Rt pediatric wrist radiograph; lat view; index exam: 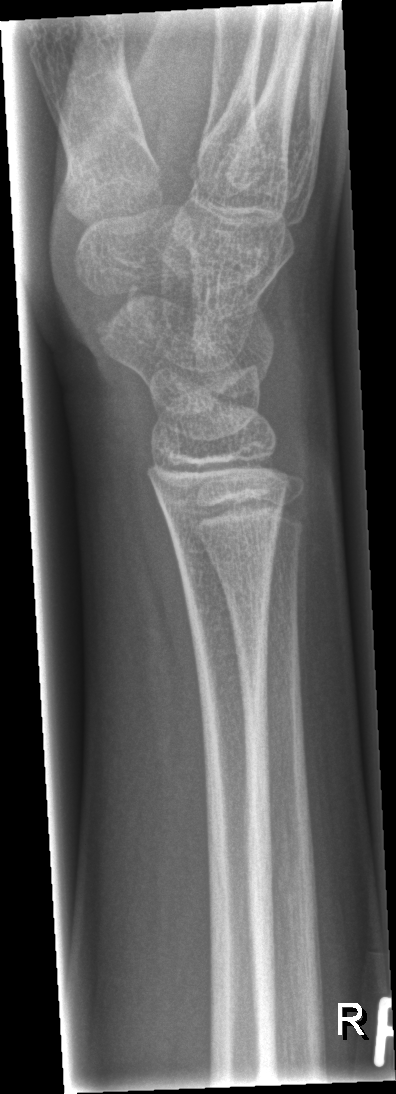
Fx = none labeled